Frontal view; left wrist radiograph; in cast; Siemens 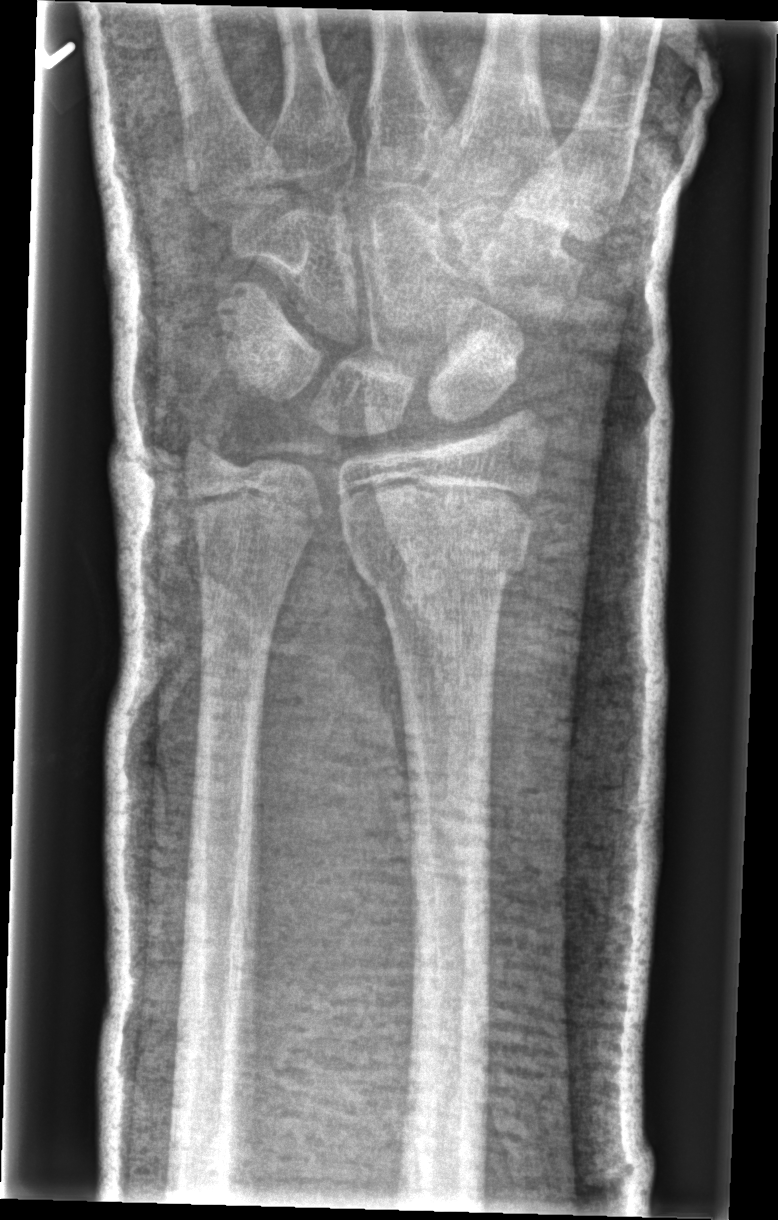

(bounding boxes in image-pixel xyxy)
Q: AO code?
A: Fracture classified AO/OTA 23r-E/2.1; 23u-E/7
Q: Fracture present?
A: Bone fracture: [x1=340, y1=501, x2=535, y2=604]; [x1=177, y1=423, x2=242, y2=484]